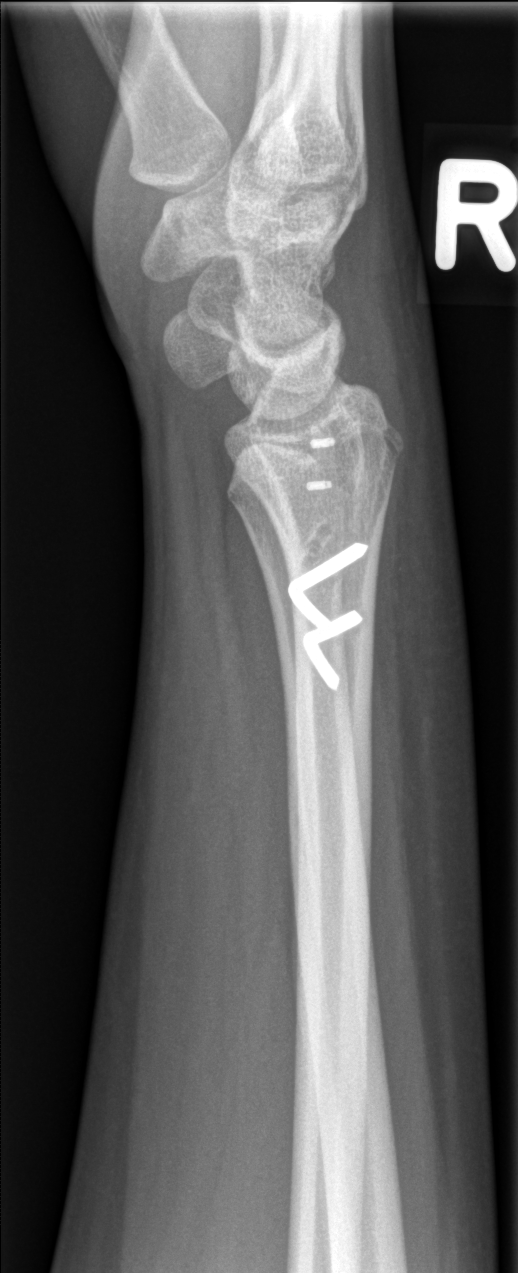
Lateral projection | right wrist plain film | subsequent exam | detector: Siemens:
- No fracture labeled.
- One bone anomaly at <299,516>-<336,567>.
- Metallic hardware identified at <285,545>-<368,630>; <301,602>-<369,697>; <304,475>-<333,493>; <308,434>-<335,450>.